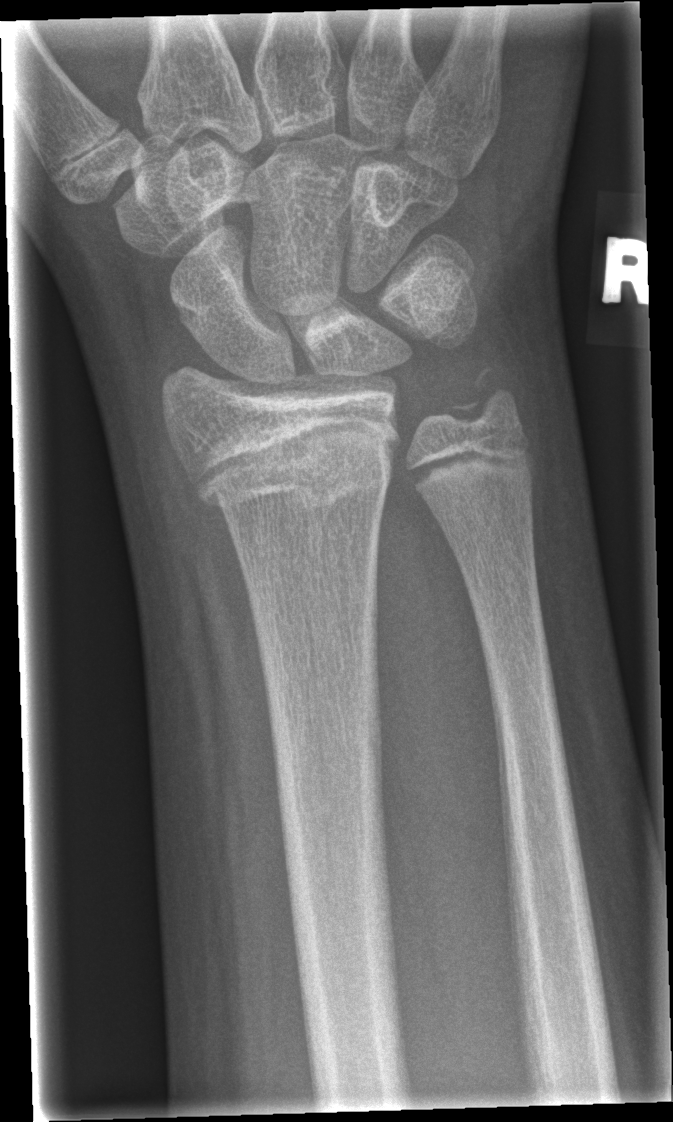

PA/AP view · right pediatric wrist radiograph · boy, 13.6 yo · image 96.9 mm wide:
fracture = bbox(185, 404, 400, 521) bbox(444, 360, 525, 436)